Right wrist XR; lat view; 4.9y M; presentation radiograph —
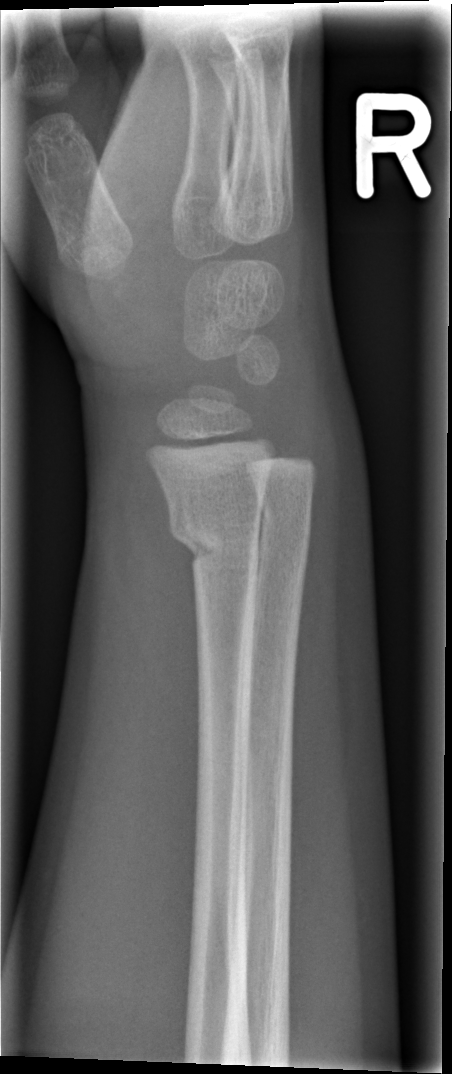 (coordinates are [x1, y1, x2, y2] in image pixels)
Pronator quadratus fat-pad sign = 1 @ 129 457 200 800
Fx = 2 @ 166 506 261 570 | 257 497 313 542